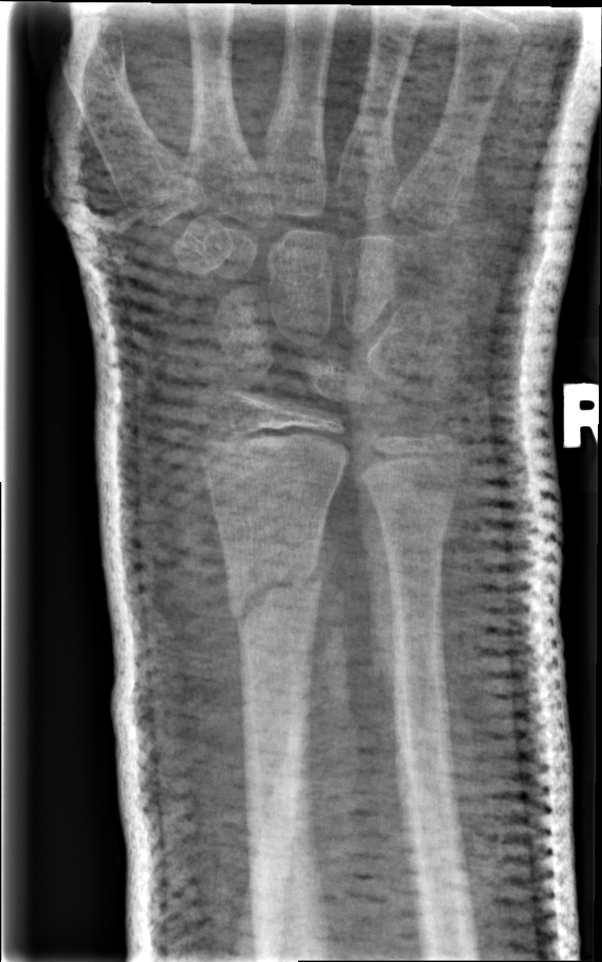
Rt plain radiograph of the wrist, PA/AP view, follow-up, in cast, image width 86.7 mm —
# boxes as x1,y1,x2,y2 (top-left / bottom-right, pixel units)
fracture: 220,545,327,635
  372,481,462,557
ao: 23r-M/3.1; 23u-M/2.1